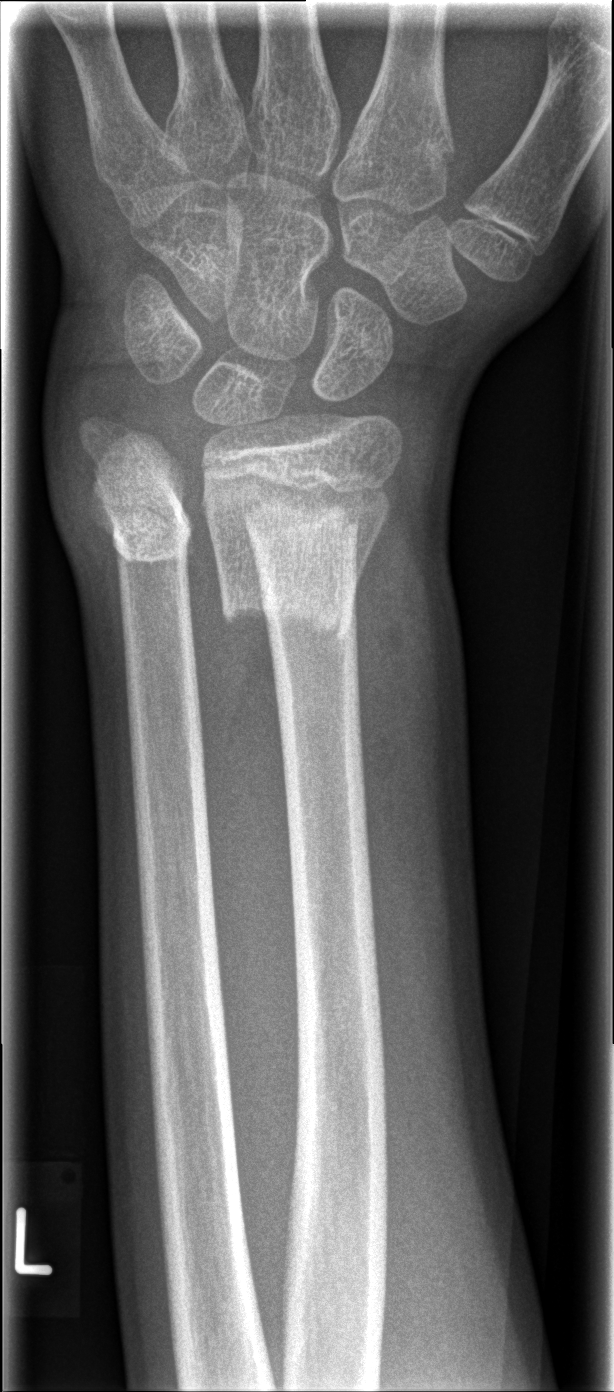 Lt wrist X-ray, PA/AP view, pediatric patient (boy, age 11.4), image width 88.4 mm, image size 614x1392:
Pixel coordinates, top-left origin, xyxy.
Fracture classified AO/OTA 23r-M/3.1; 23u-M/2.1; 23u-E/7.
Fx — bbox(218, 494, 363, 644), bbox(92, 482, 197, 578).